R wrist XR; posteroanterior; pediatric patient (male, age 8.9); index exam —

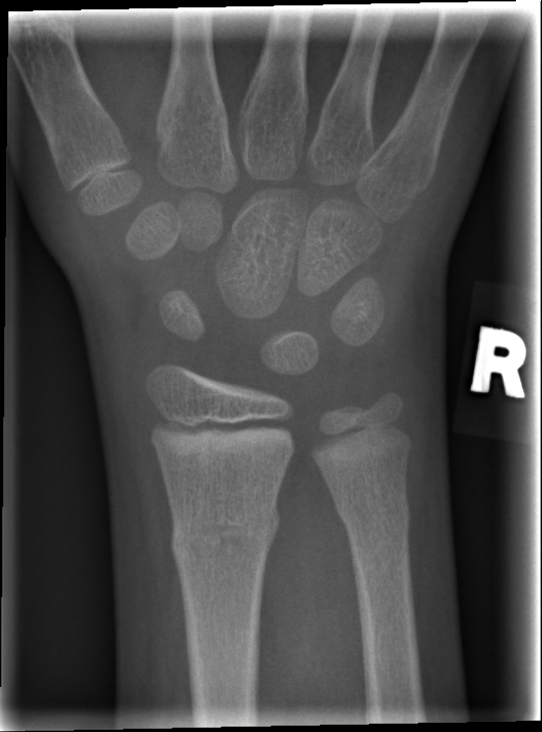

{"_coords": "pixel coordinates, top-left origin, xyxy", "ao": "23-M/2.1", "fracture": "2 @ bbox(168, 494, 283, 568); bbox(330, 490, 414, 539)"}